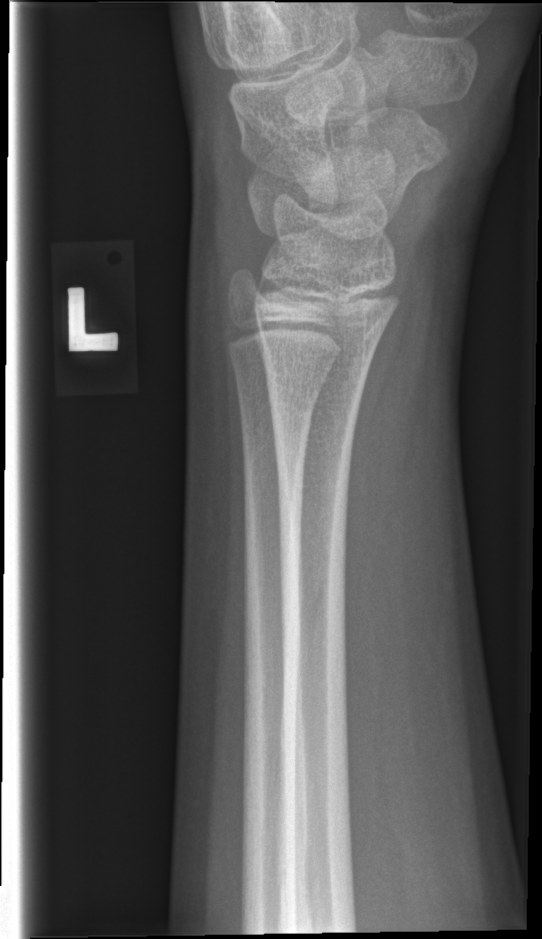

Left wrist XR | lat projection | pediatric patient (girl, age 10.3) | 542 by 939 pixels
- No fracture annotation.